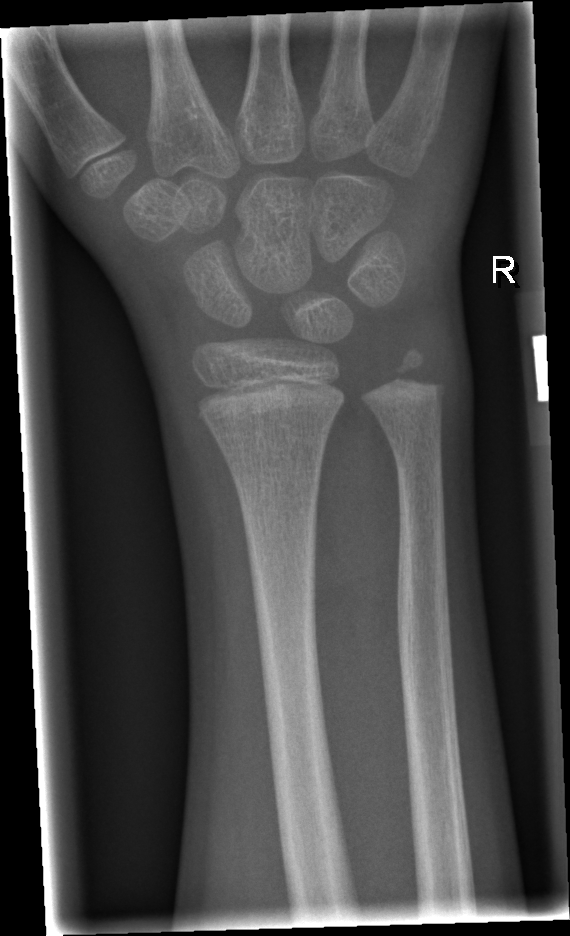

Right wrist pediatric wrist radiograph; posteroanterior; image 82.1 mm wide; 570 x 936 px.
Fracture = none labeled